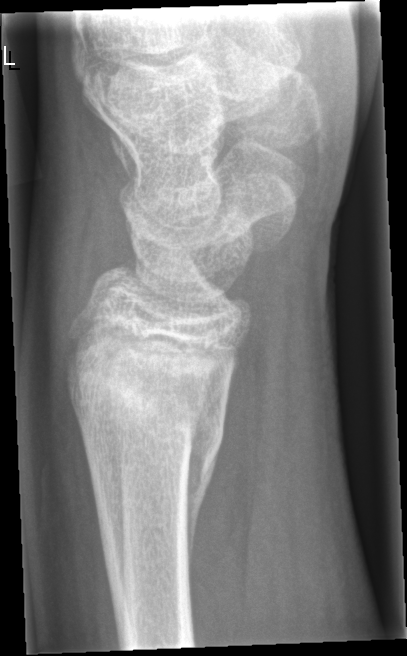

Lateral view; left wrist plain film; age 15.2 y, male; subsequent exam —
osteopenia: present
periostealreaction: 1 @ (left=184, top=420, right=224, bottom=623)
ao: 23r-M/3.1; 23u-E/7
fracture: 1 @ (left=60, top=320, right=236, bottom=465)